Lat, right wrist X-ray, pediatric patient (boy, age 7.8), presentation radiograph. 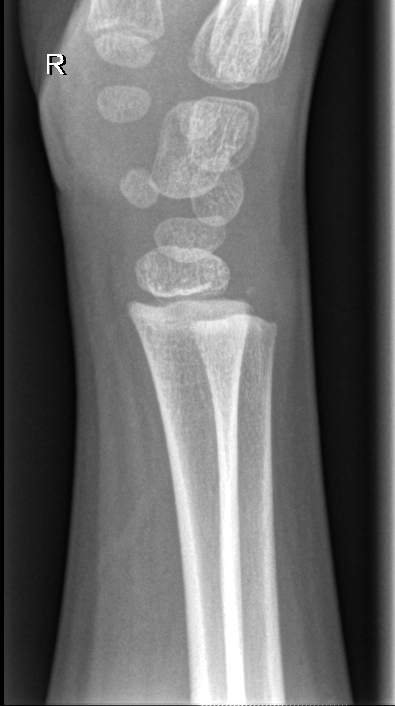

{"fracture": "none labeled"}